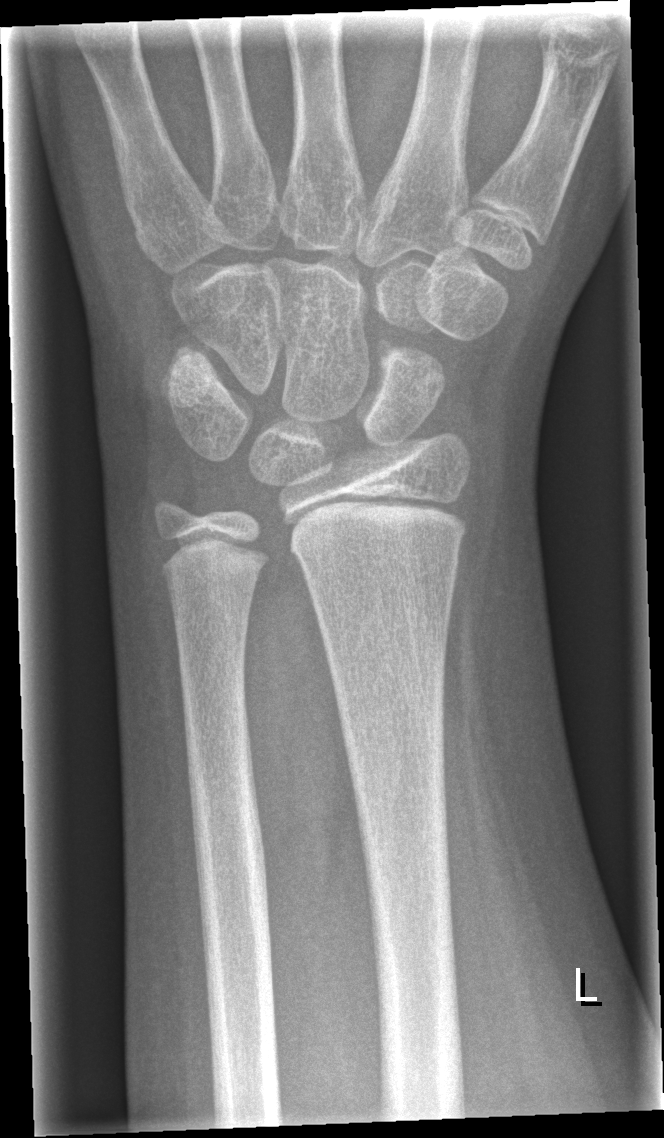
PA/AP projection; Lt wrist radiograph; pediatric patient (boy, age 11.2); diagnosis uncertain; 664x1138 —
• Fracture: present but not clearly seen in this view.